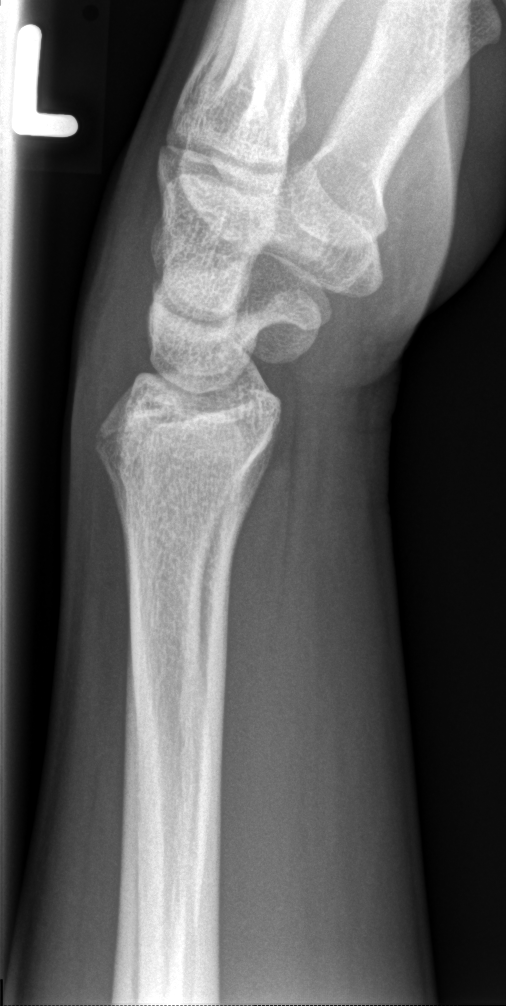
Lt wrist radiograph, lateral view, pediatric patient (boy, age 15.7), index exam, diagnosis uncertain, image size 506x1006.
{"_coords": "pixel coordinates, top-left origin, xyxy", "ao": "23r-M/2.1", "fracture": "1 @ bbox(91, 438, 252, 533)"}